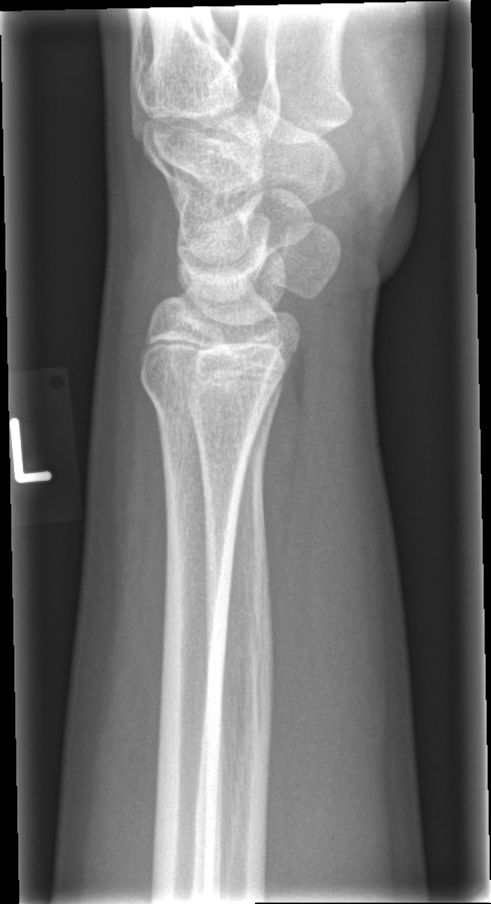
Left wrist pediatric wrist radiograph · lat view · 15.1-year-old female —
Findings: One bone fracture at 134 353 279 440.